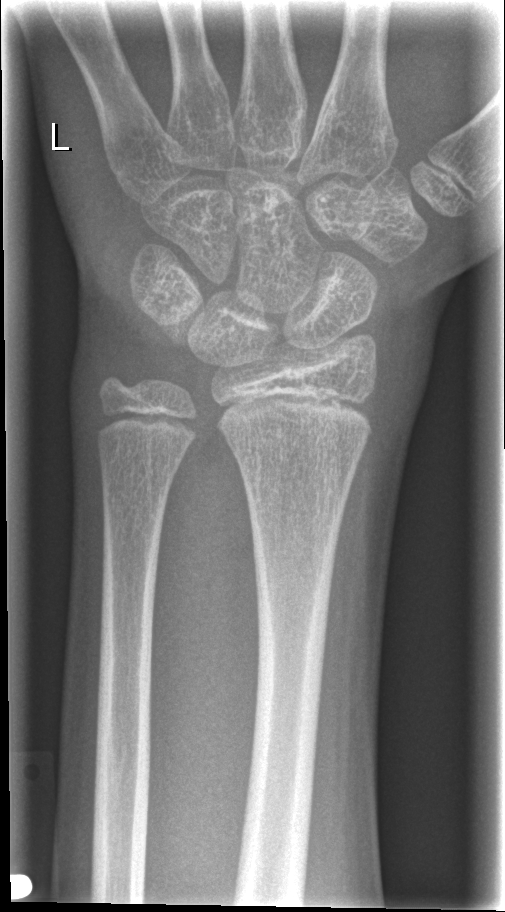
Left wrist XR; PA/AP; age 10.6 y, girl
• Fracture: present but not clearly seen in this view.
• AO code 23r-M/2.1.